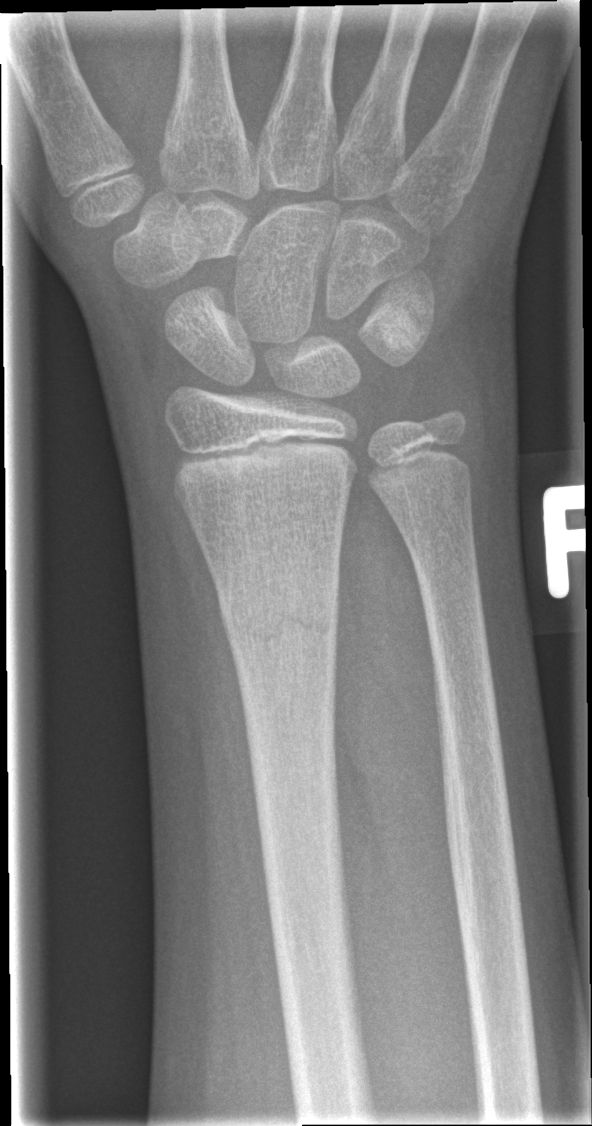
Right plain radiograph of the wrist | PA projection | index exam | image size 592x1126
  # bounding boxes in image-pixel xyxy
  fracture: 219,593,343,655